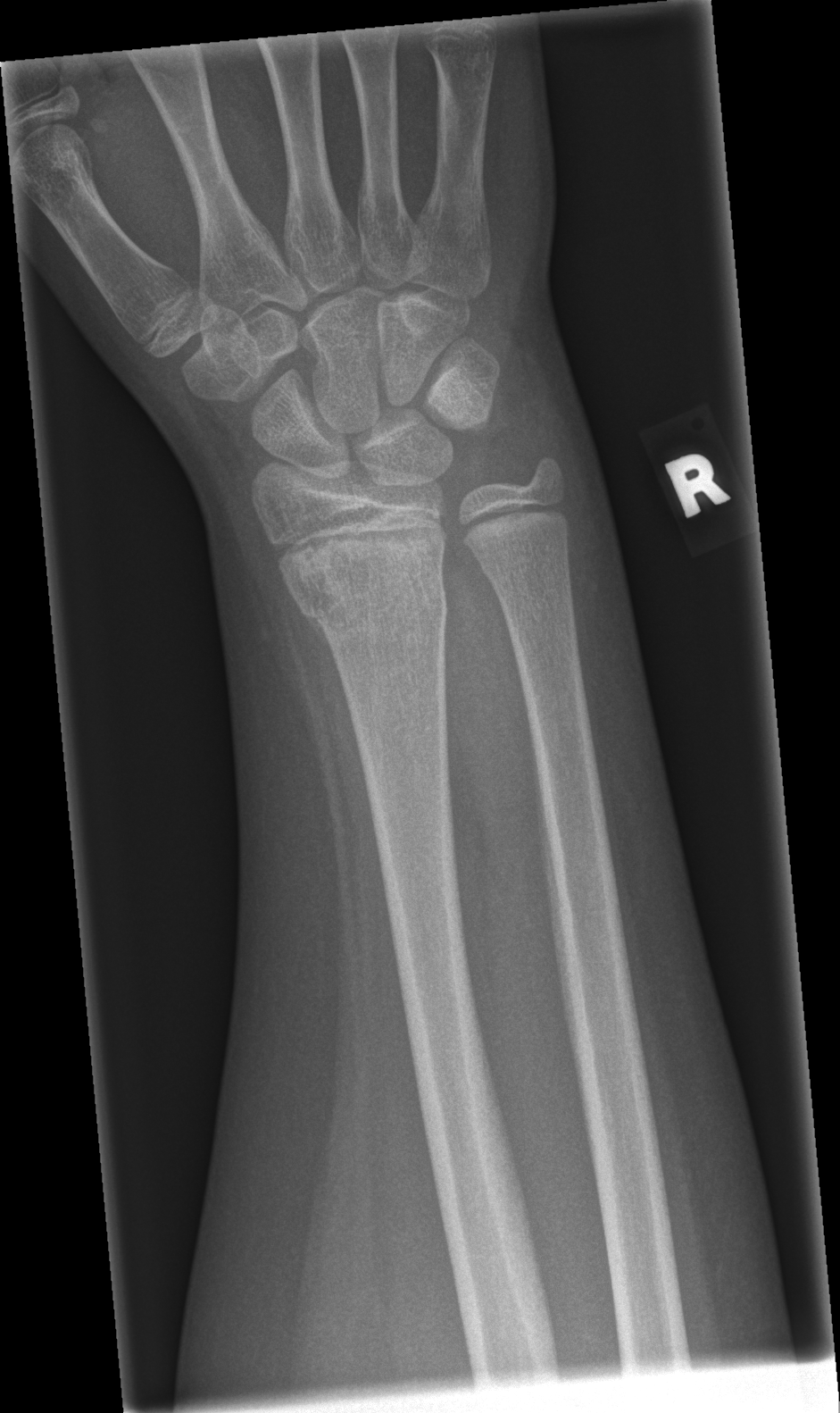

Right wrist radiograph · frontal —
Boxes as x1,y1,x2,y2 (top-left / bottom-right, pixel units). Fracture: (278, 536, 451, 645).